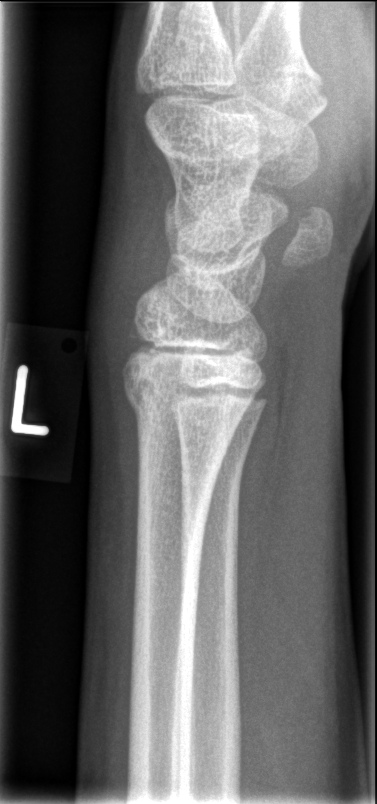
Lateral view, left wrist plain film, 13.8y M —
AO code 23r-M/2.1. One Fx at 119,372,244,447.